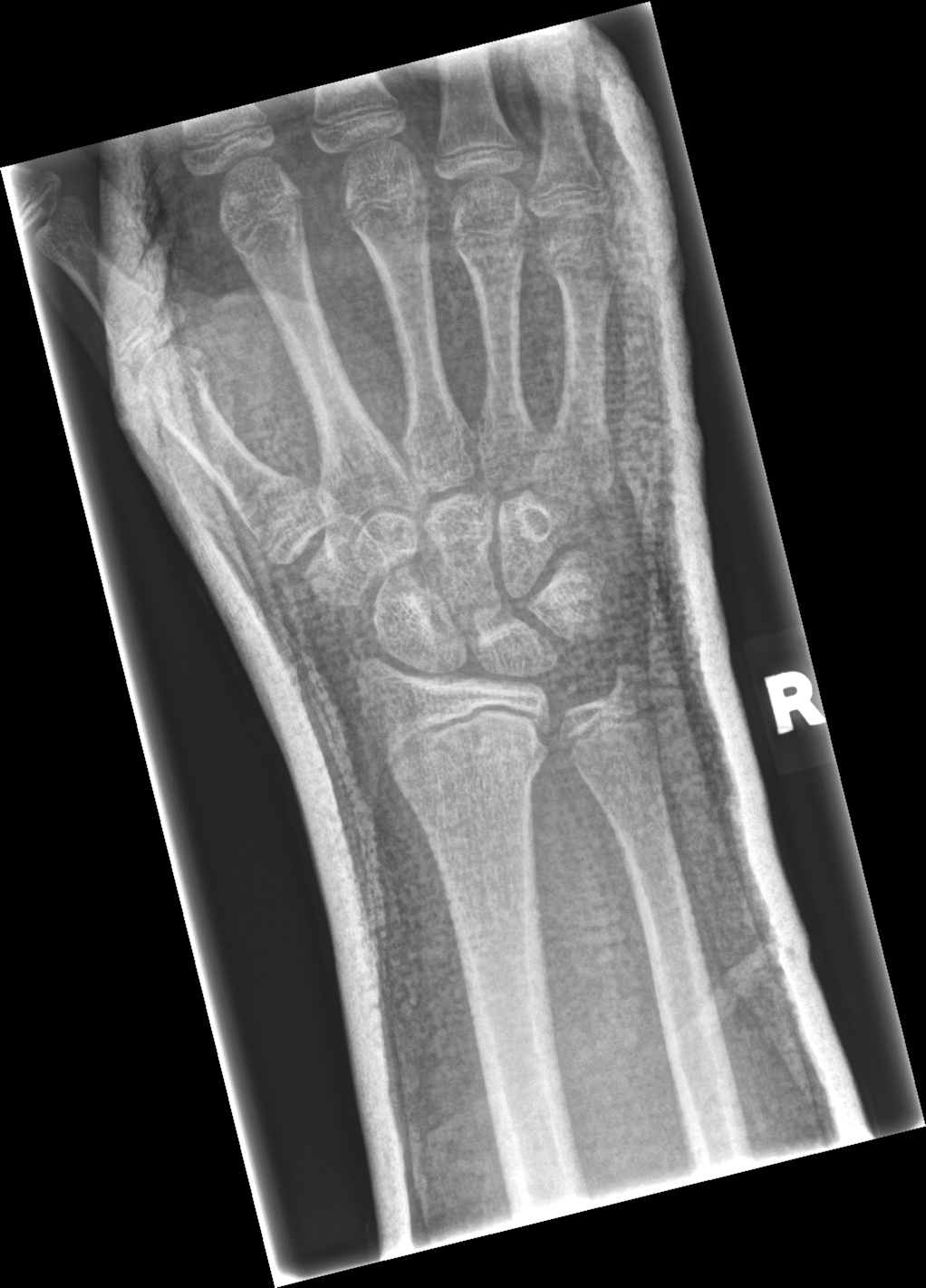 Right wrist plain film · frontal projection · 13.3-year-old girl · imaged through cast · Siemens.
Findings: (coordinates are [x1, y1, x2, y2] in image pixels) One bone fracture at [388, 709, 551, 791].